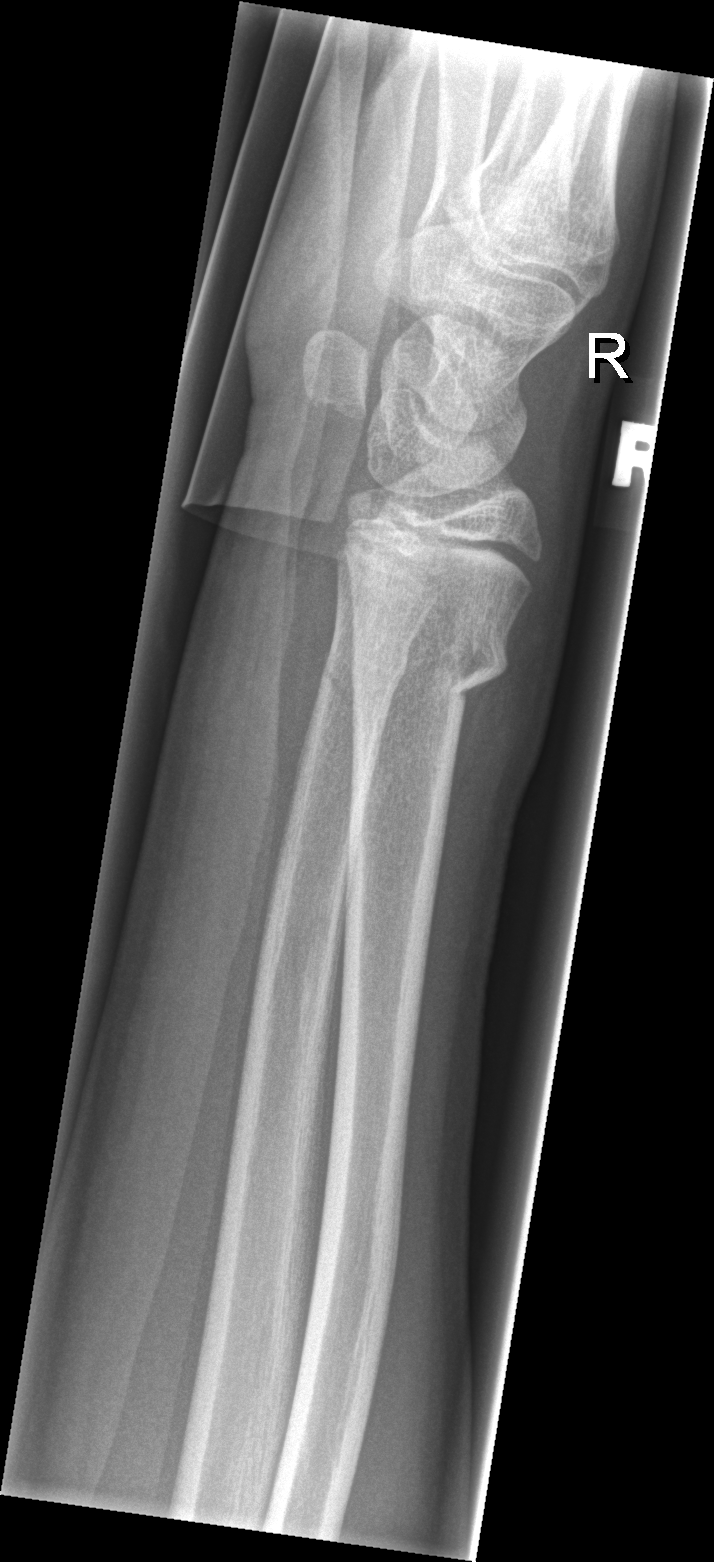 Rt wrist radiograph, lateral projection, pediatric patient (male, age 13.6), 714 by 1562 pixels:
Fx = 2 @ (348, 614, 512, 717) (318, 638, 413, 709)
AO/OTA = 23-M/3.1